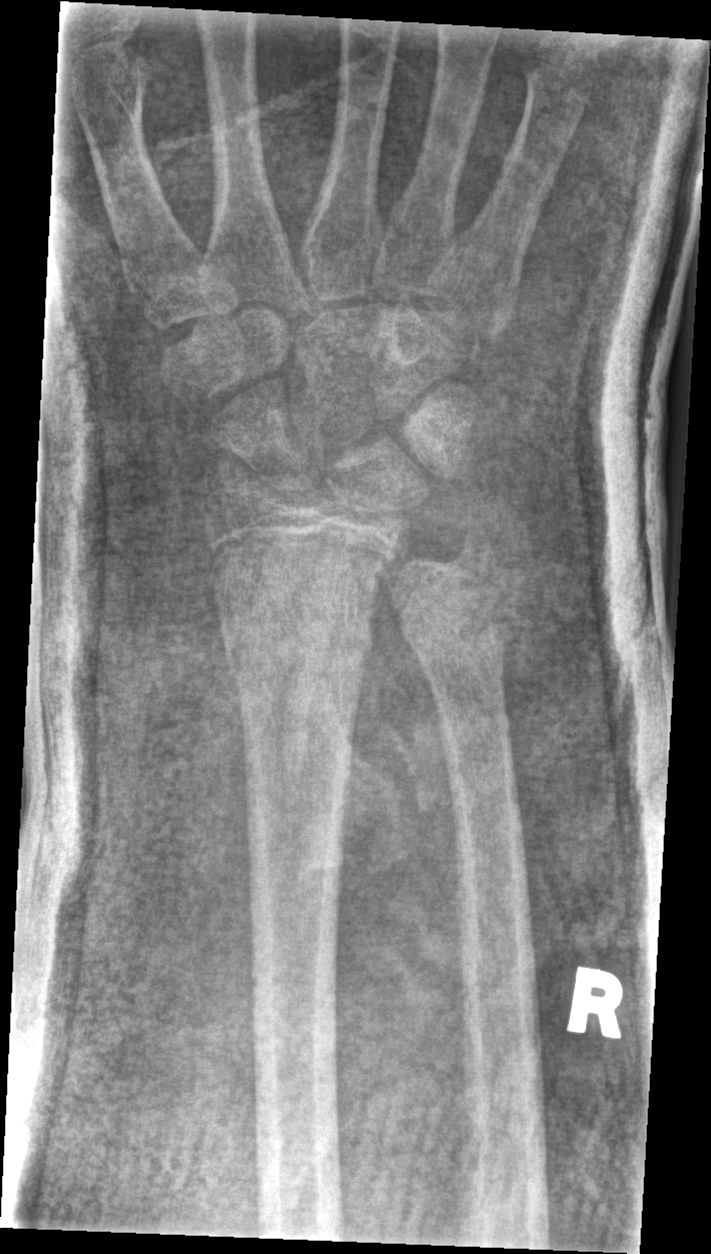 Right wrist plain film; PA/AP; girl, 13.1 yo; follow-up study; cast present —
ao: 23r-M/3.1; 23u-M/2.1; 23u-E/7
fracture: bbox(220, 614, 374, 705), bbox(404, 605, 517, 673)